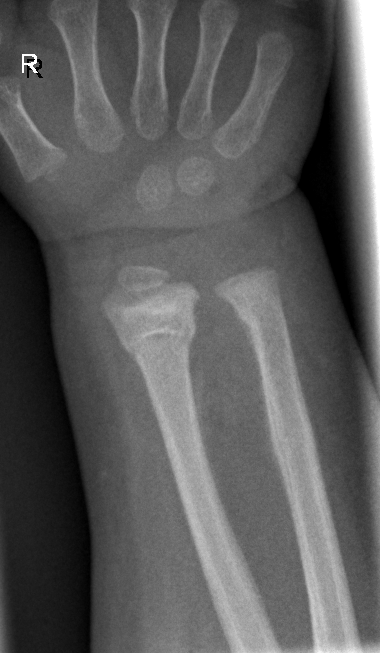

AP · right pediatric wrist radiograph · 1.3y F · presentation radiograph —
(boxes as x1,y1,x2,y2 (top-left / bottom-right, pixel units))
Fx = 2 @ [x1=229, y1=279, x2=286, y2=329], [x1=119, y1=323, x2=197, y2=358]
Periosteal thickening = 1 @ [x1=232, y1=305, x2=262, y2=376]